Frontal projection | right wrist plain film | 11-year-old girl. 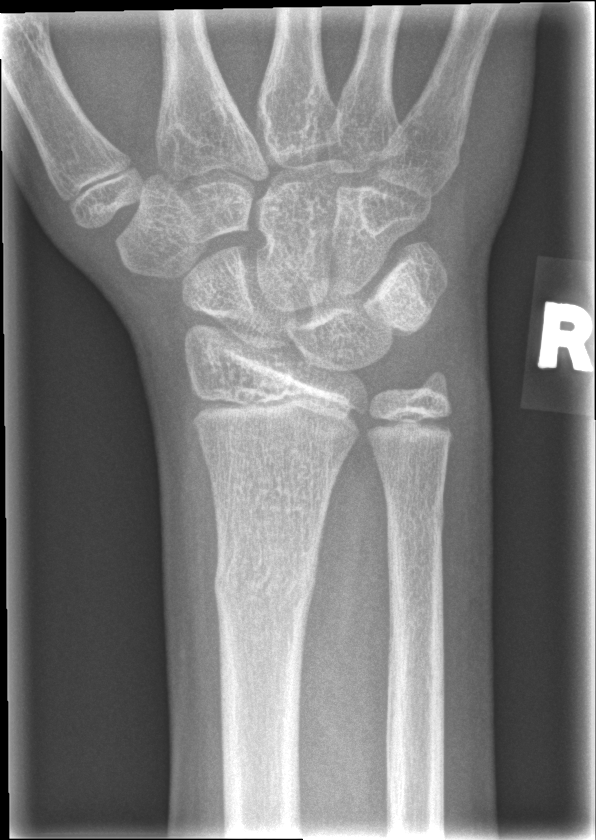

Coordinates are [x1, y1, x2, y2] in image pixels.
Fracture identified at <211,546>-<321,621>.